Posteroanterior view · right wrist X-ray · follow-up · imaged through cast · 815 x 1252 px:

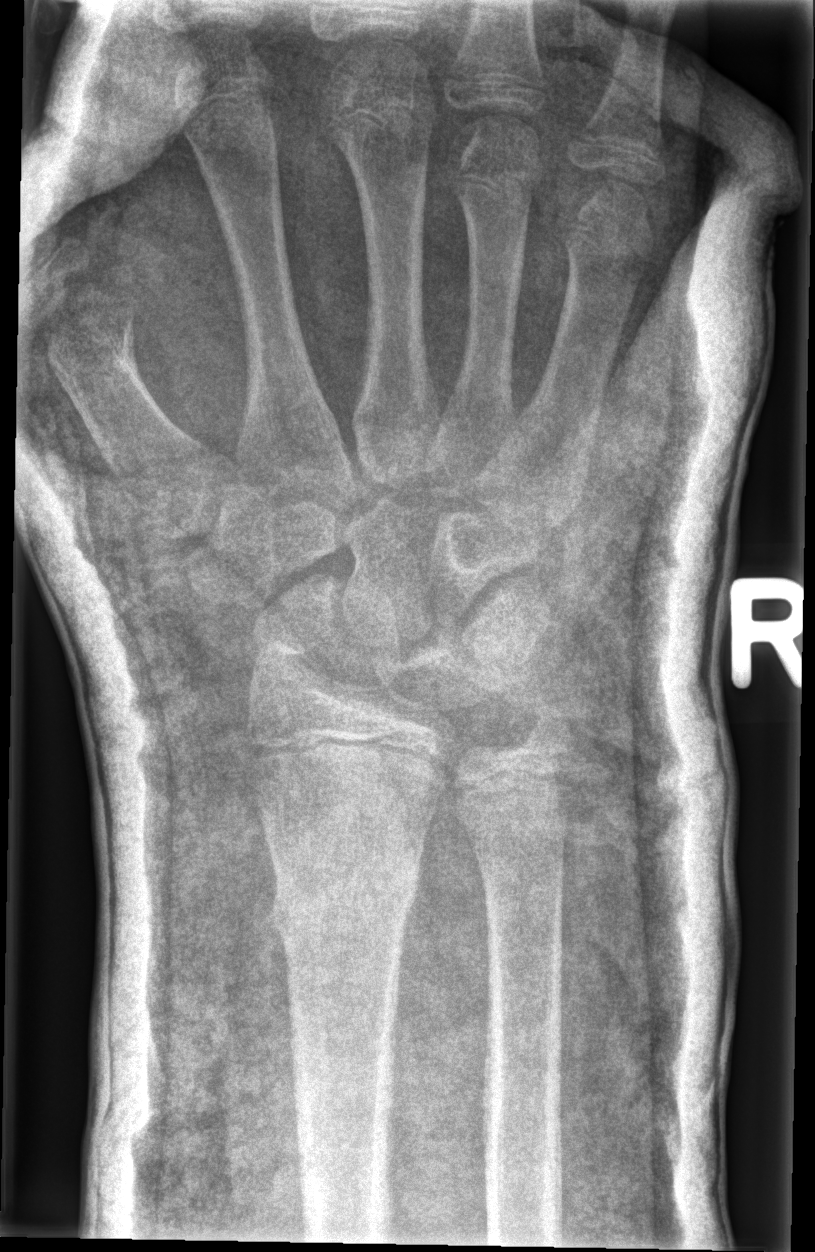

(pixel coordinates, top-left origin, xyxy)
Q: AO code?
A: AO code 23r-M/3.1; 23u-E/7
Q: Any fracture seen?
A: Fracture: [x1=268, y1=851, x2=424, y2=945]